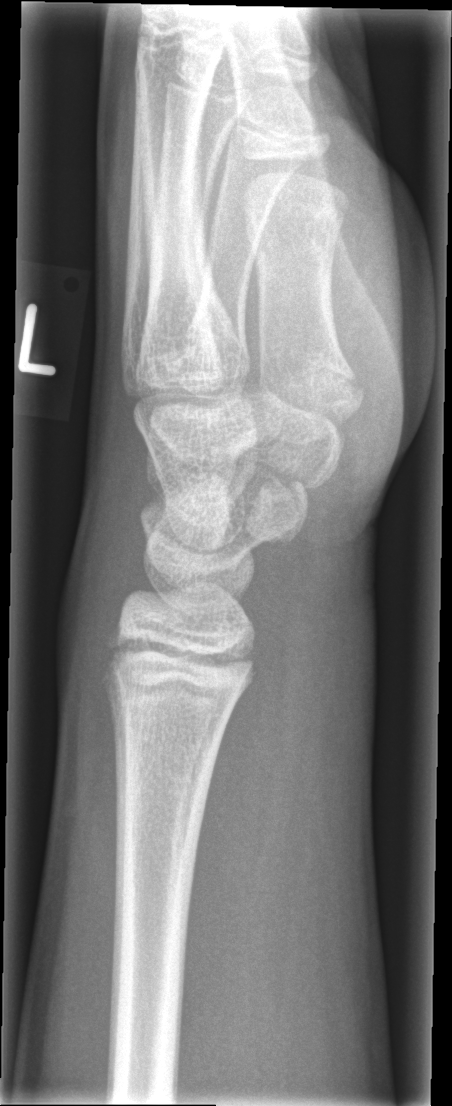
Lat; L wrist XR; age 12.8 y, boy; equivocal findings; 452x1106
(boxes as x1,y1,x2,y2 (top-left / bottom-right, pixel units))
positive pronator fat-pad sign: 178 580 298 1077
Fx: 1 @ 103 633 264 710